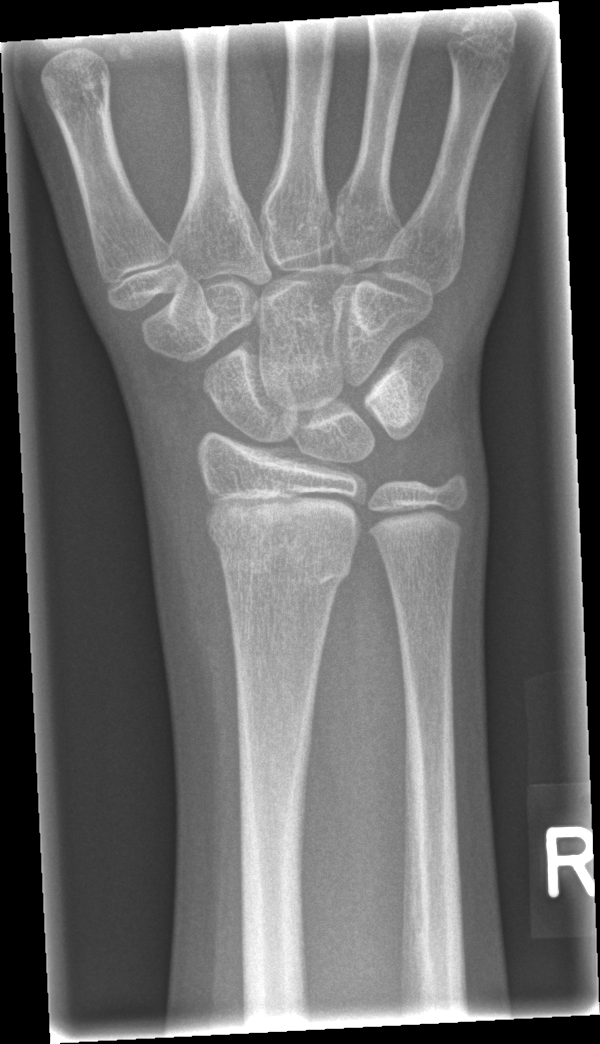
PA/AP view; right wrist plain film; female, 11.5 yo:
AO/OTA = 23r-E/2.1
Bone fracture = 1 @ (204, 494, 360, 593)